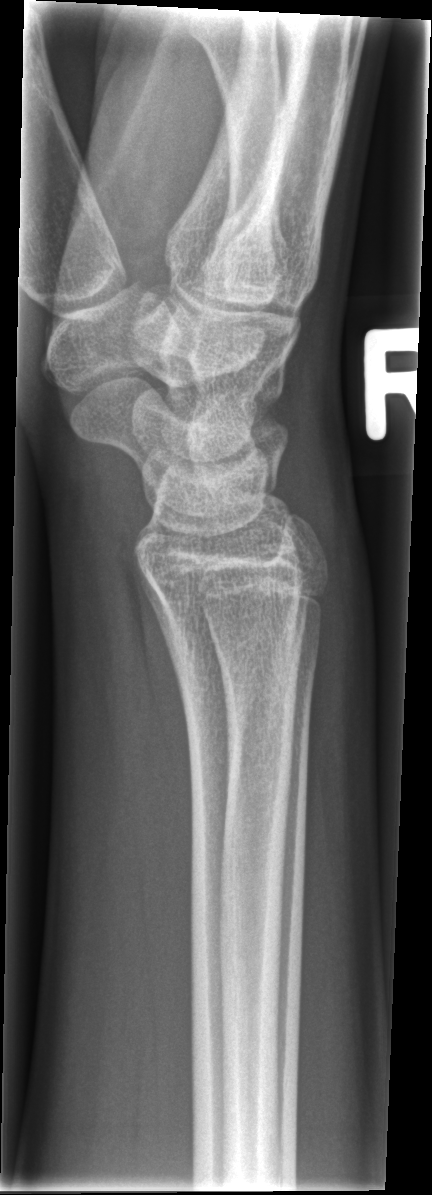 Right wrist XR; lateral view; 432 x 1195 px —
- No fracture annotation.